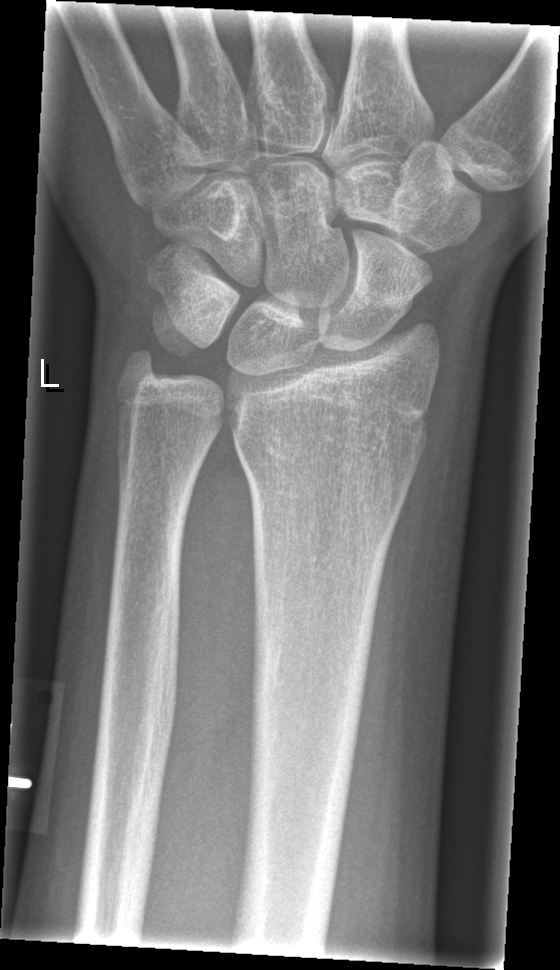

Left wrist radiograph, AP view, 16.7y F.
* No fracture bounding box.